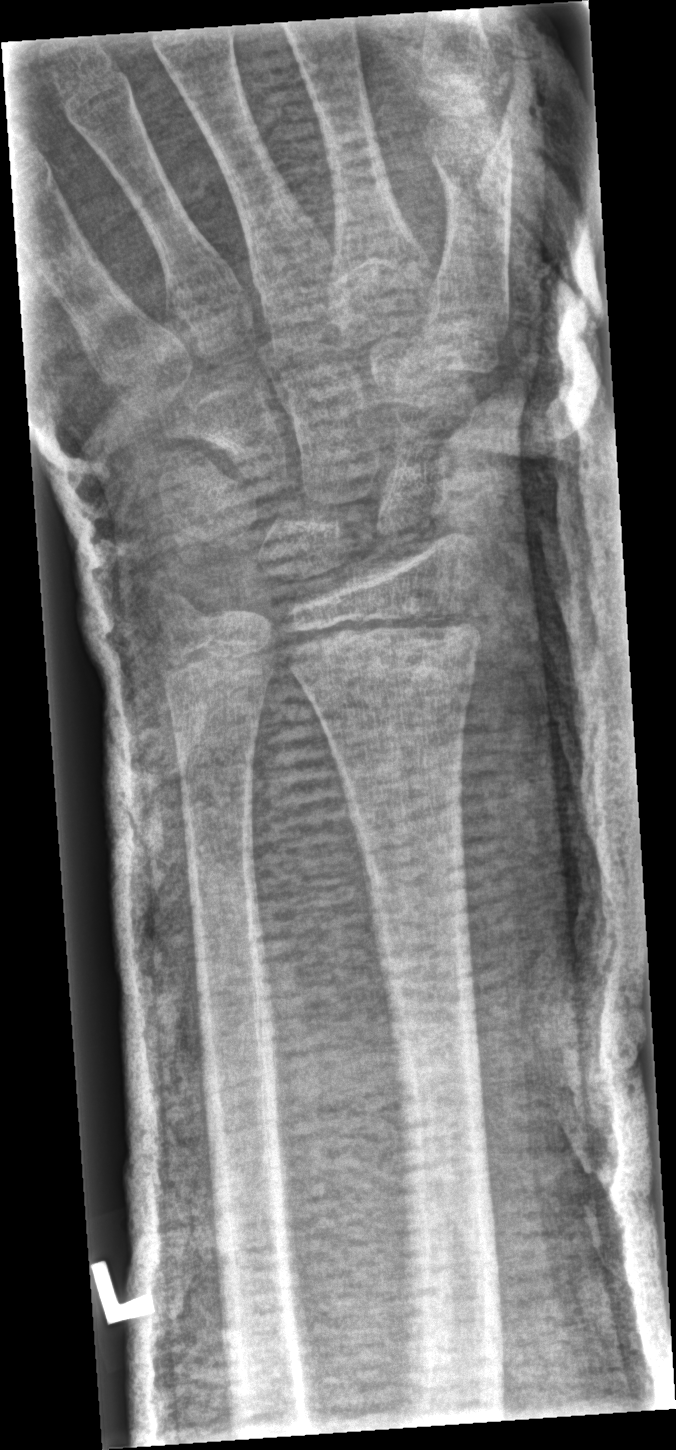
Posteroanterior view, left wrist plain film, subsequent exam:
Pixel coordinates, top-left origin, xyxy.
Fracture — bbox(282, 602, 484, 706).